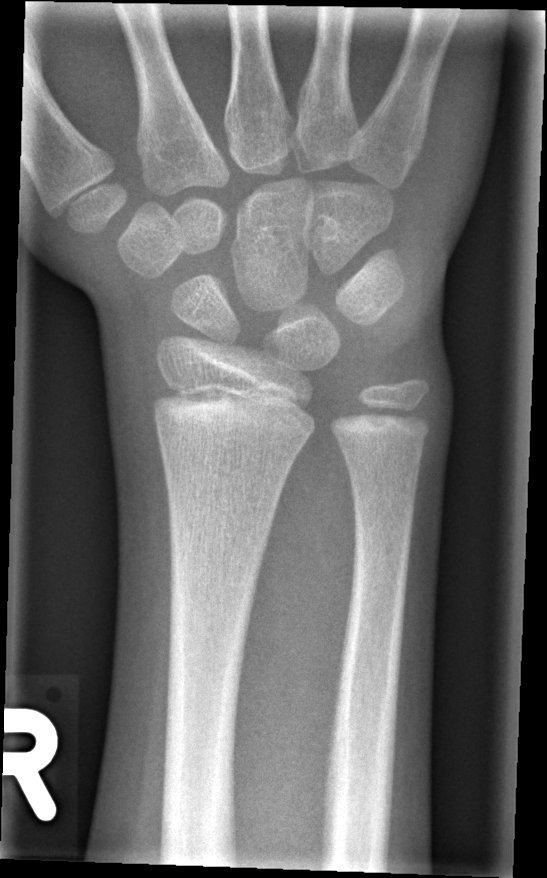
PA/AP projection; R wrist XR; 8.4-year-old female; acquired on Siemens:
Findings: Fracture: none labeled.